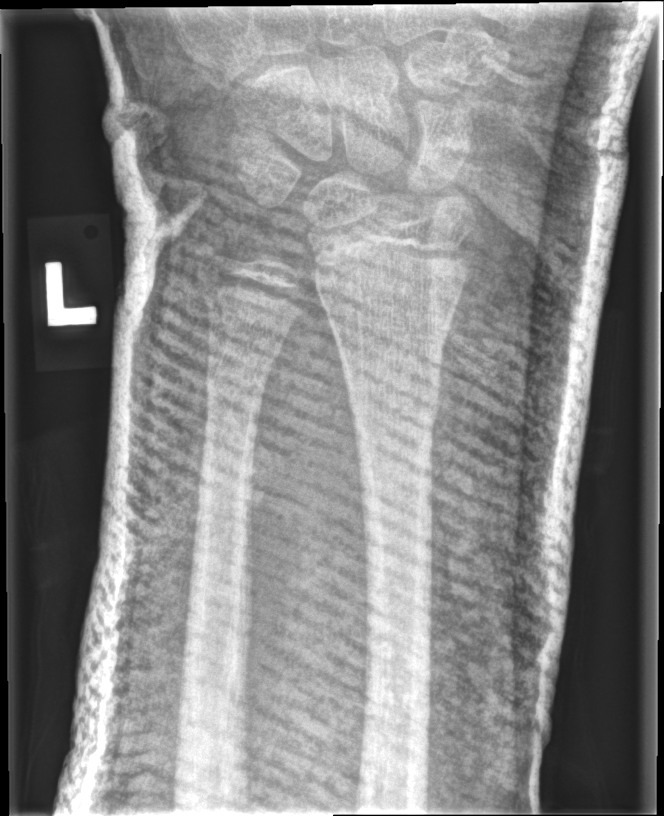

Lt wrist X-ray, frontal projection, imaged through cast, image 95.6 mm wide, 664 by 816 pixels:
* Coordinates are [x1, y1, x2, y2] in image pixels.
* AO code 23r-M/3.1; 23u-M/2.1.
* Fractures — bbox(342, 350, 447, 440) bbox(200, 342, 286, 397).